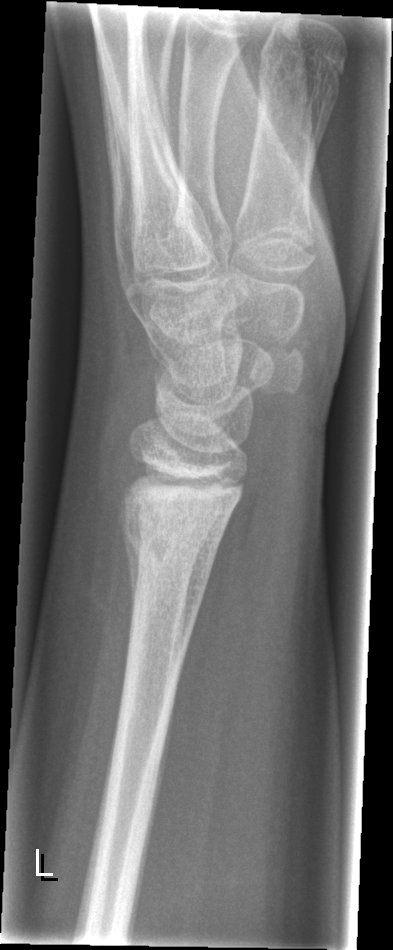 Left wrist X-ray | lateral projection | 9-year-old female:
Q: Locate any fractures.
A: Fx identified at (left=113, top=469, right=247, bottom=610)